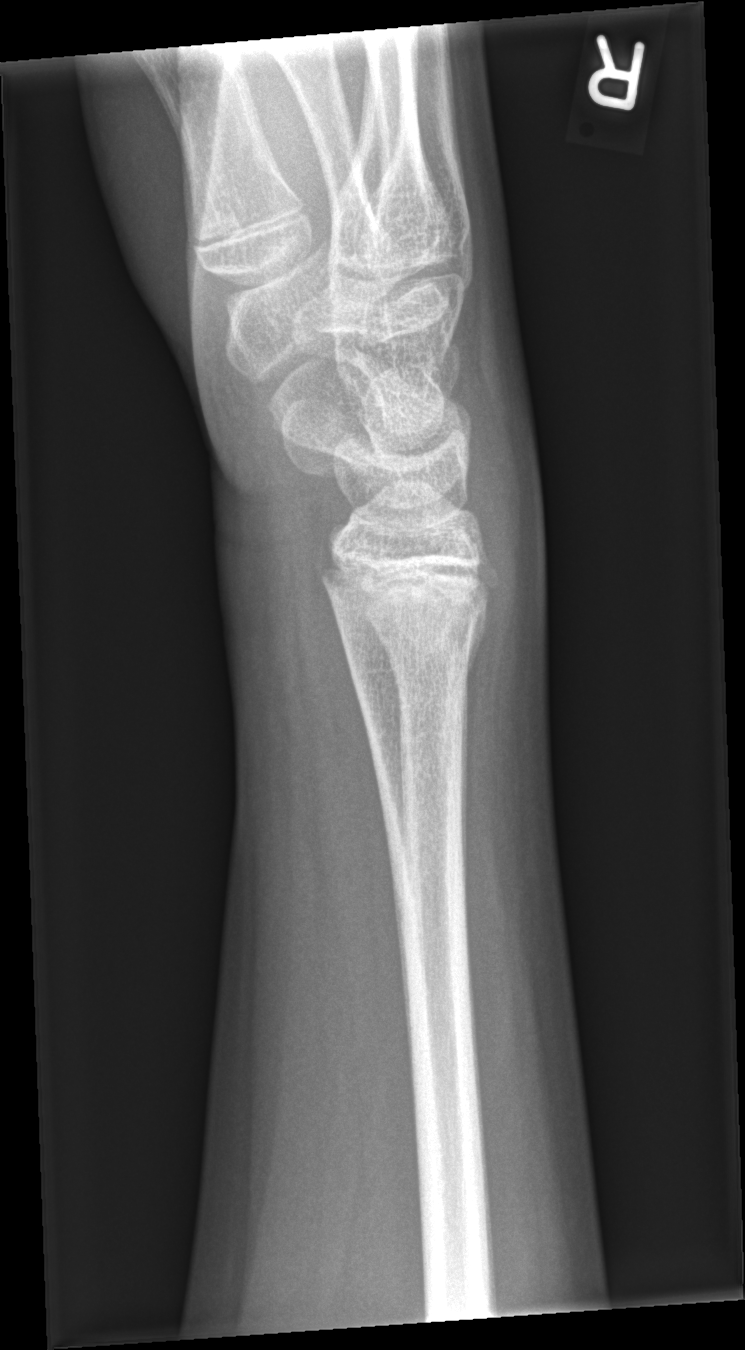

Lateral view; R wrist radiograph; 14y M —
Bounding boxes in image-pixel xyxy.
Fx: (left=333, top=585, right=492, bottom=690).